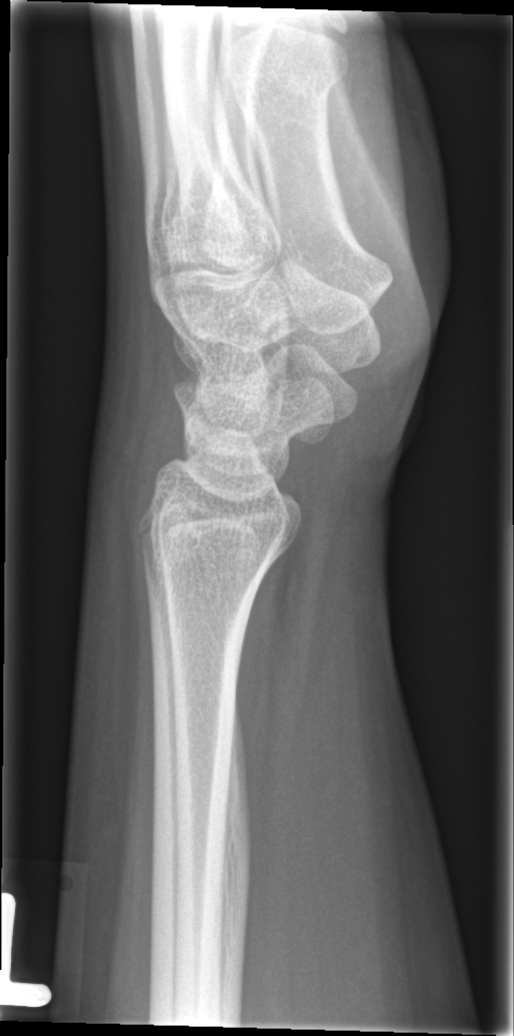

Lat · L wrist plain film · age 15.5 y, female · index exam —
No fracture annotation.